Lt wrist X-ray | posteroanterior view —

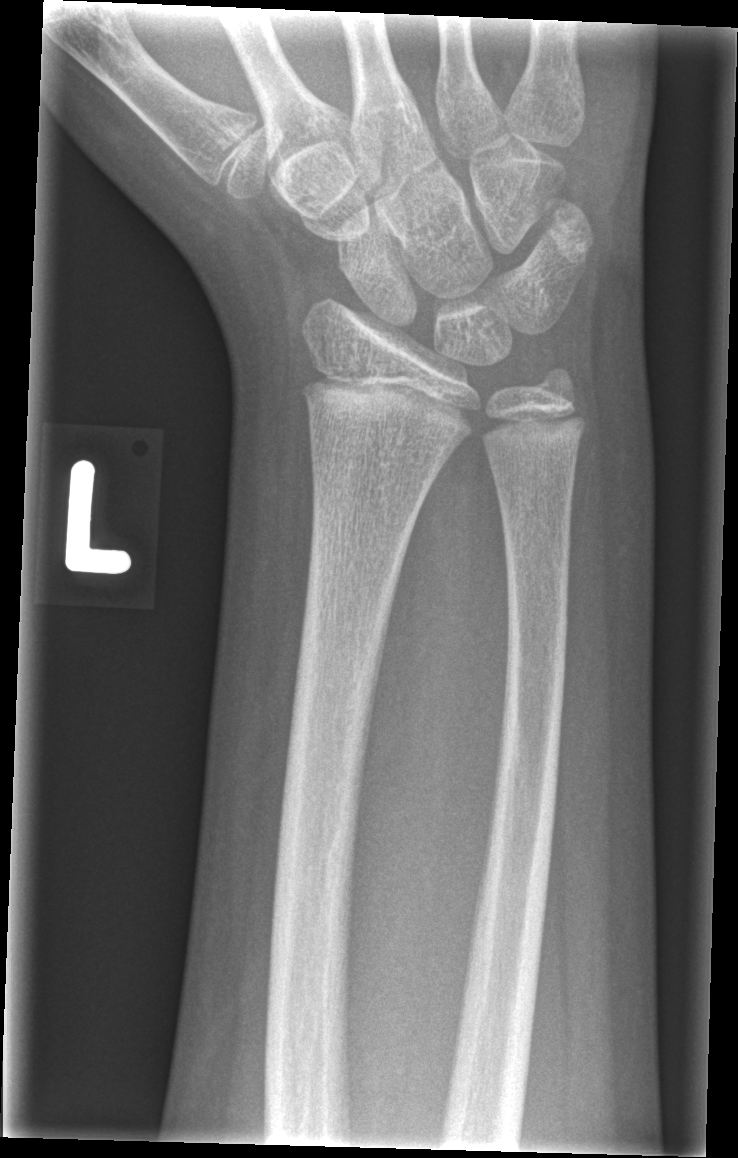

  fracture: none labeled